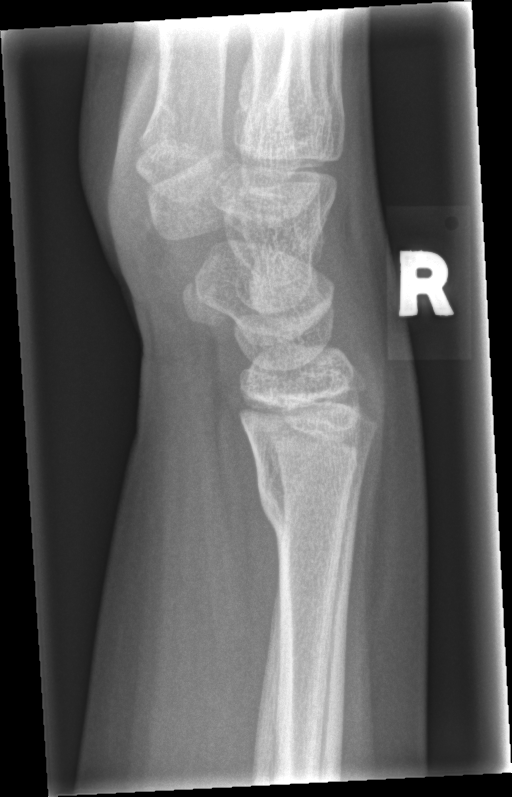
Lateral view, R wrist XR, 512x797.
(boxes as x1,y1,x2,y2 (top-left / bottom-right, pixel units))
bone fracture: 253,462,363,541
AO/OTA: 23r-M/2.1